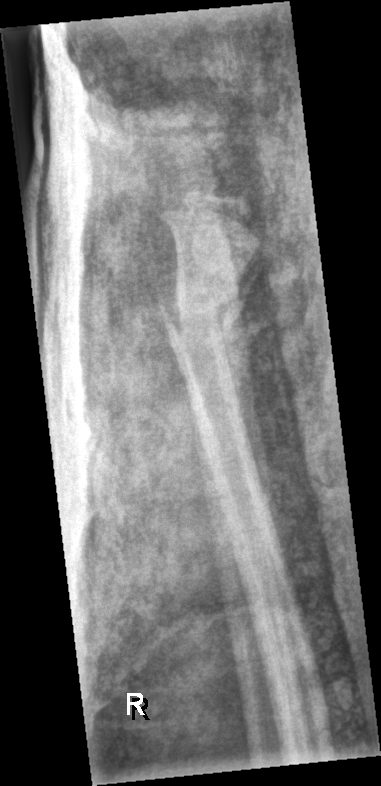 Rt wrist plain film; lat projection; imaged through cast; Siemens
(boxes as x1,y1,x2,y2 (top-left / bottom-right, pixel units))
AO/OTA: 23-M/3.1
bone fracture: 1 @ 155,283,247,352